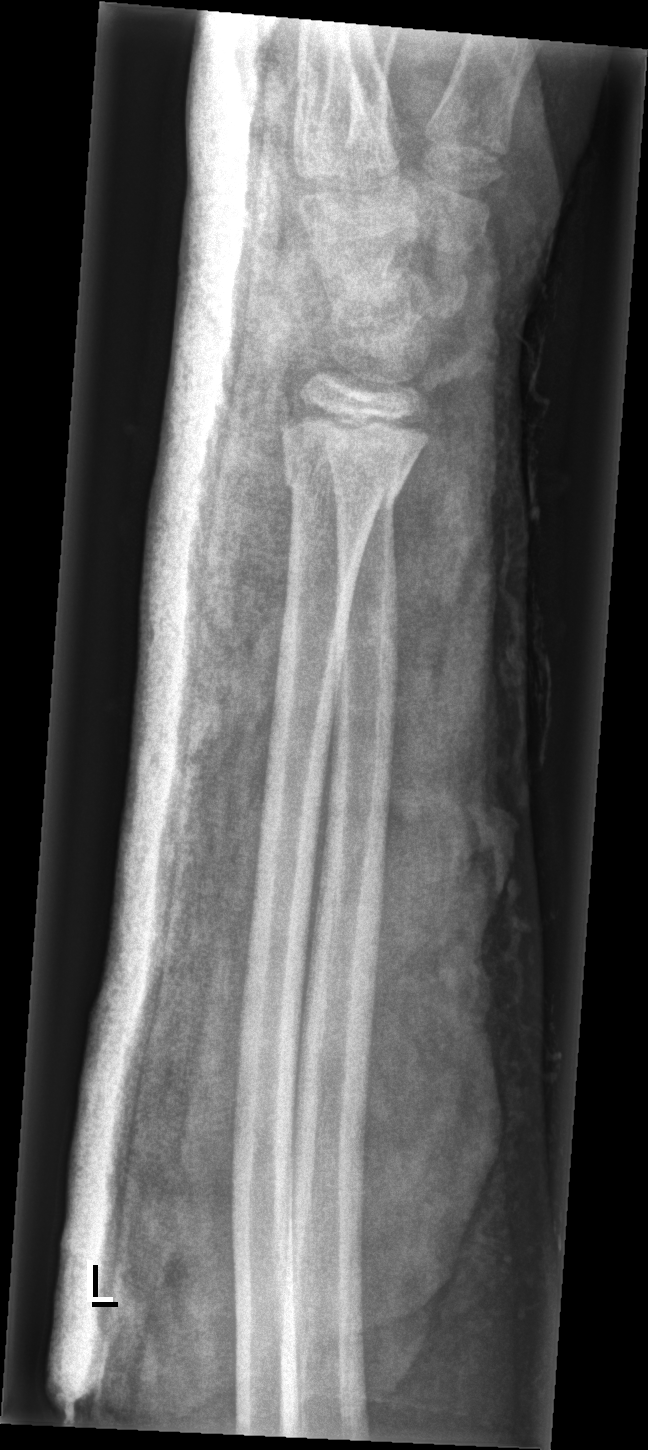 Left wrist pediatric wrist radiograph · lateral view · pediatric patient (boy, age 12.1) · follow-up study · cast present · 93.3 mm image width · image size 648x1450:
(pixel coordinates, top-left origin, xyxy)
Bone fracture: (left=279, top=442, right=410, bottom=519)
AO/OTA: 23r-M/3.1